Lateral, right wrist radiograph, boy, 10.8 yo, 88.4 mm image width 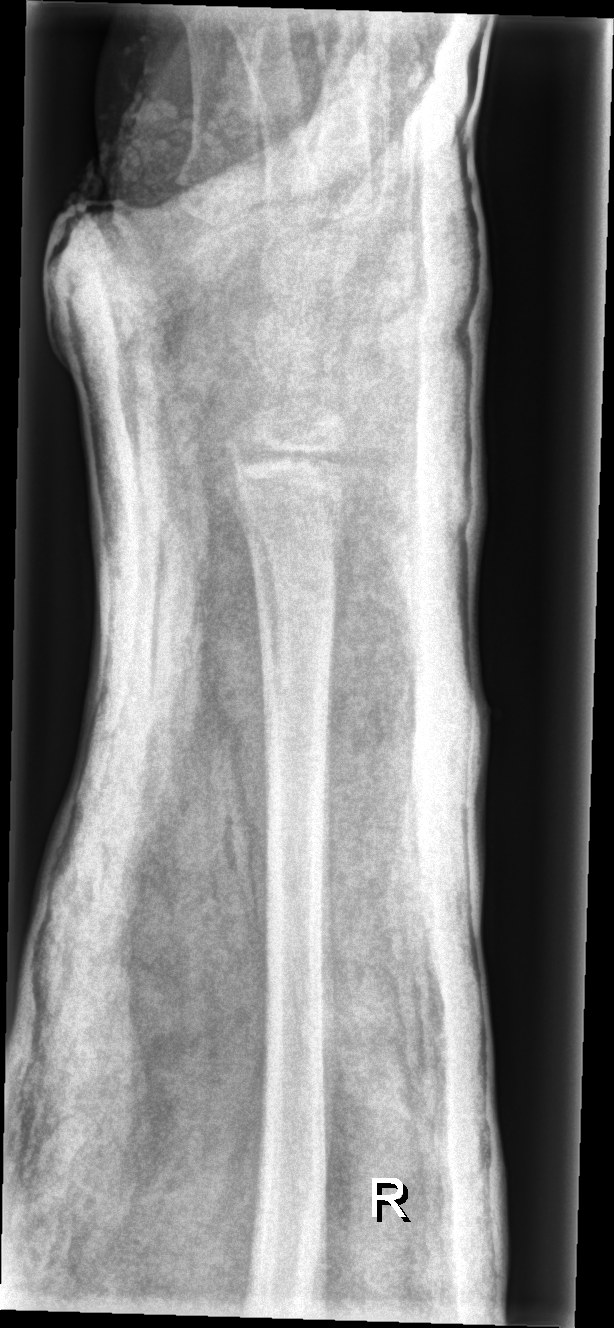

Fx = 1 @ [x1=209, y1=451, x2=354, y2=538]